Lat | Lt wrist radiograph | detector: Siemens | 72.4 mm image width

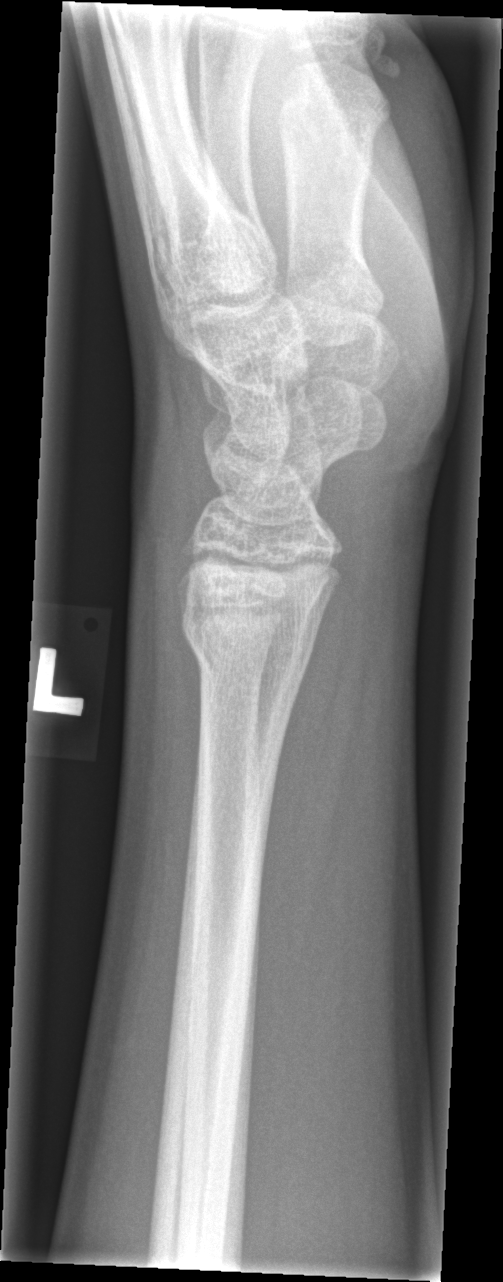
• One Fx at [177, 601, 320, 693].
• AO/OTA classification: 23r-M/2.1.